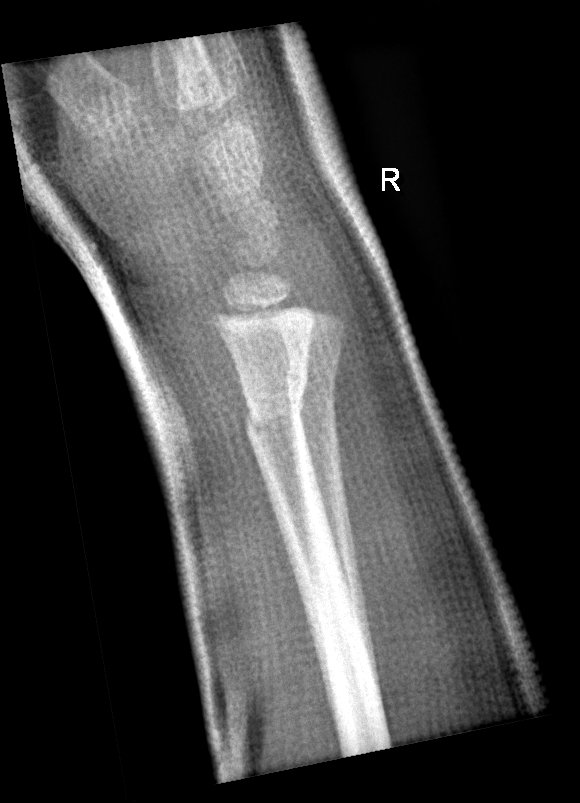

Rt wrist plain film | lateral | follow-up | in cast | 580 by 803 pixels —
AO code = 23r-M/3.1; 23u-M/2.1
bone fracture = 2 @ [x1=242, y1=369, x2=310, y2=441]; [x1=284, y1=352, x2=344, y2=408]